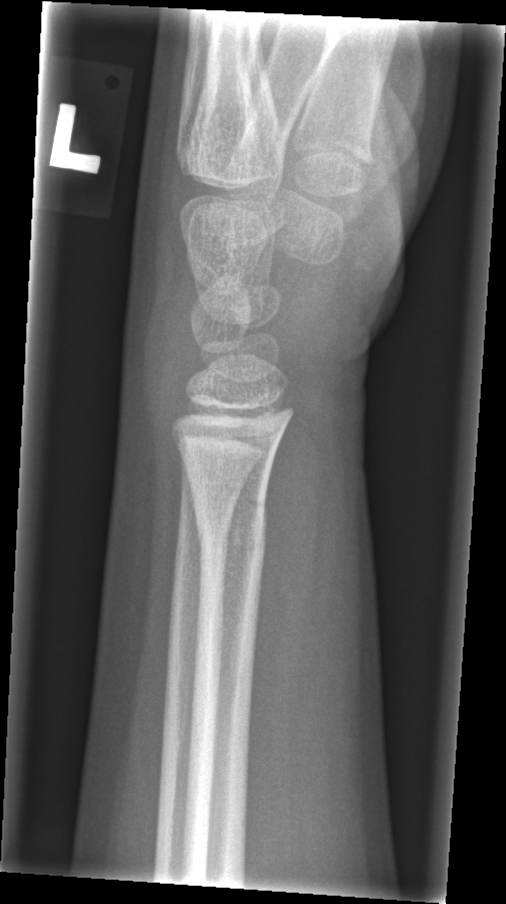 Lateral view | left wrist XR | index exam —
Fx = 1 @ [x1=192, y1=485, x2=271, y2=570]